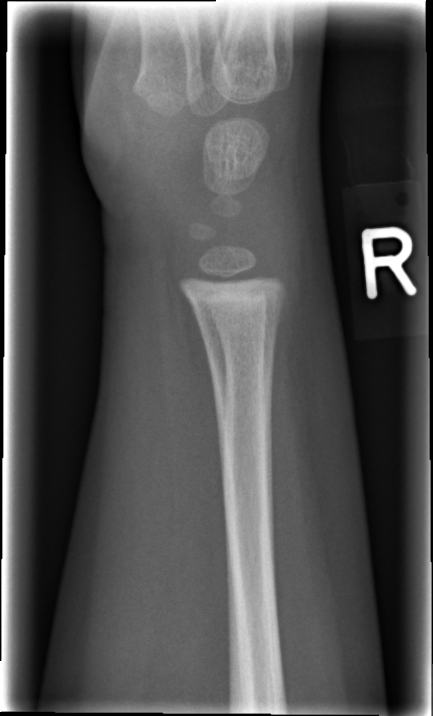 Right wrist XR; lateral view; age 4.7 y, female; presentation radiograph:
No fracture bounding box.